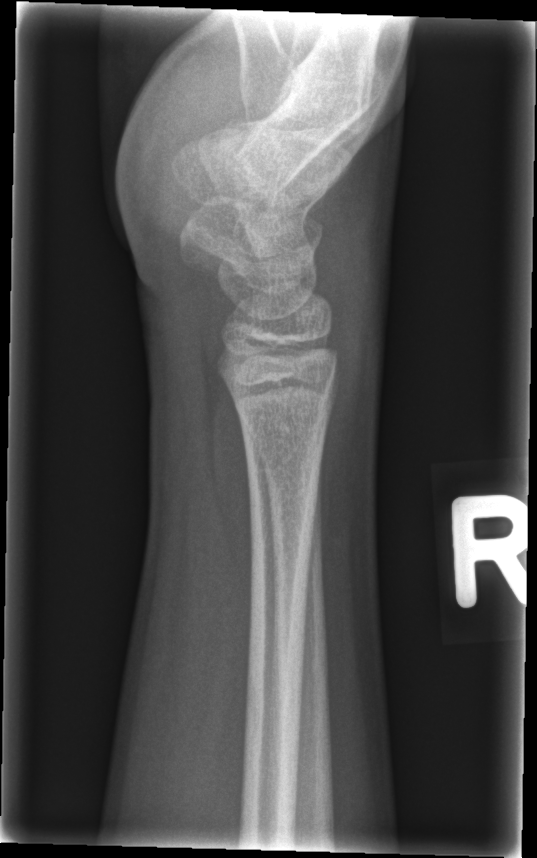

Right wrist plain radiograph of the wrist, lat projection:
* No fracture bounding box.